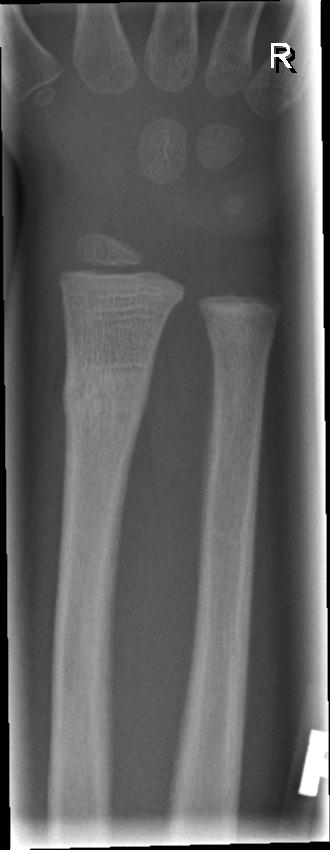
Frontal projection · right wrist pediatric wrist radiograph
(pixel coordinates, top-left origin, xyxy)
AO code: 23-M/2.1
fracture: 58 359 151 437
periosteal thickening: 1 @ 200 332 217 547